R pediatric wrist radiograph; PA; initial study; acquired on Siemens. 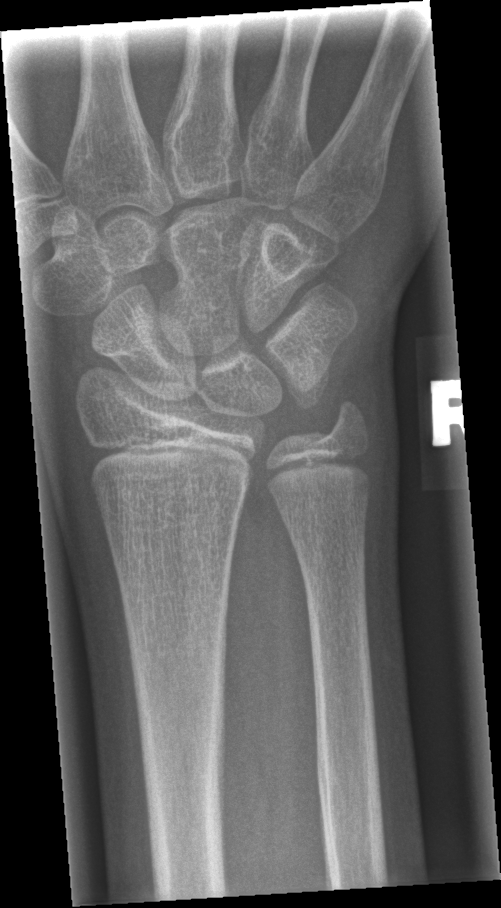
Findings: Fracture: none labeled.